Lt plain radiograph of the wrist · follow-up · imaged through cast · image 94.5 mm wide

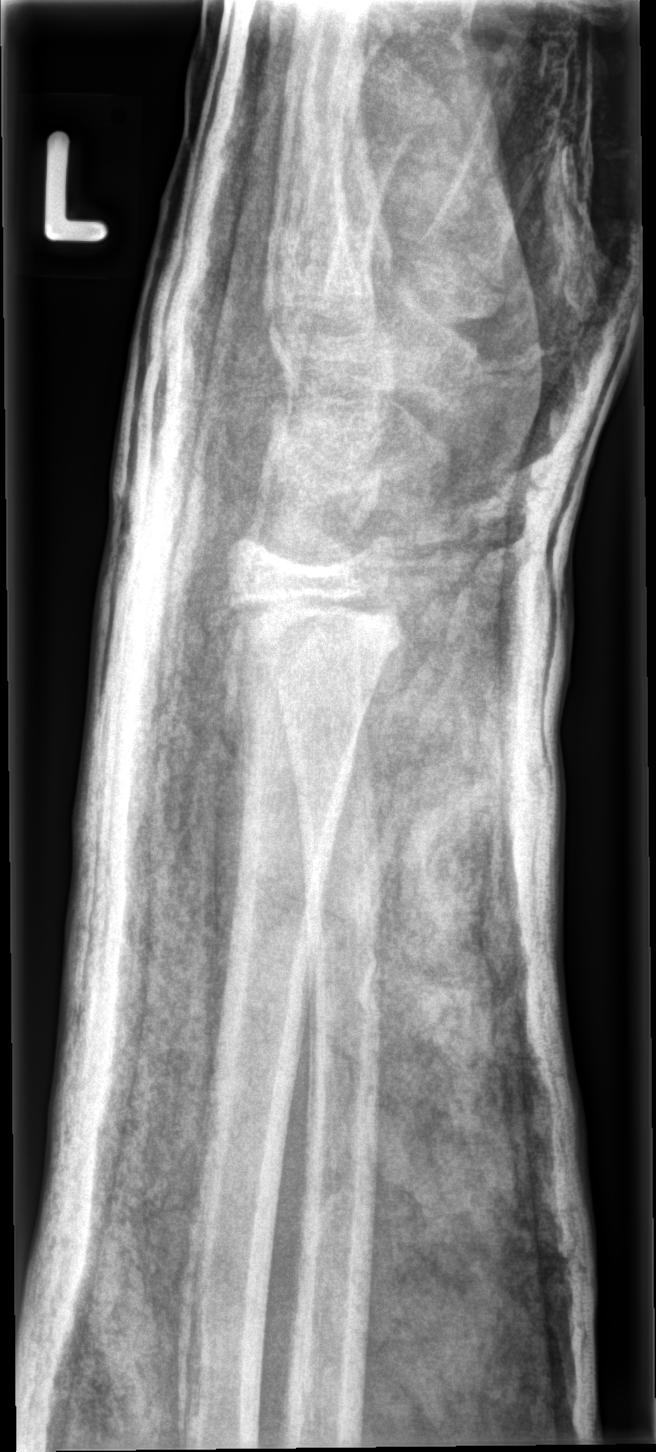 Findings: (pixel coordinates, top-left origin, xyxy) Bone fracture: [x1=215, y1=573, x2=412, y2=676]. AO code 23r-E/2.1; 23u-M/2.1.